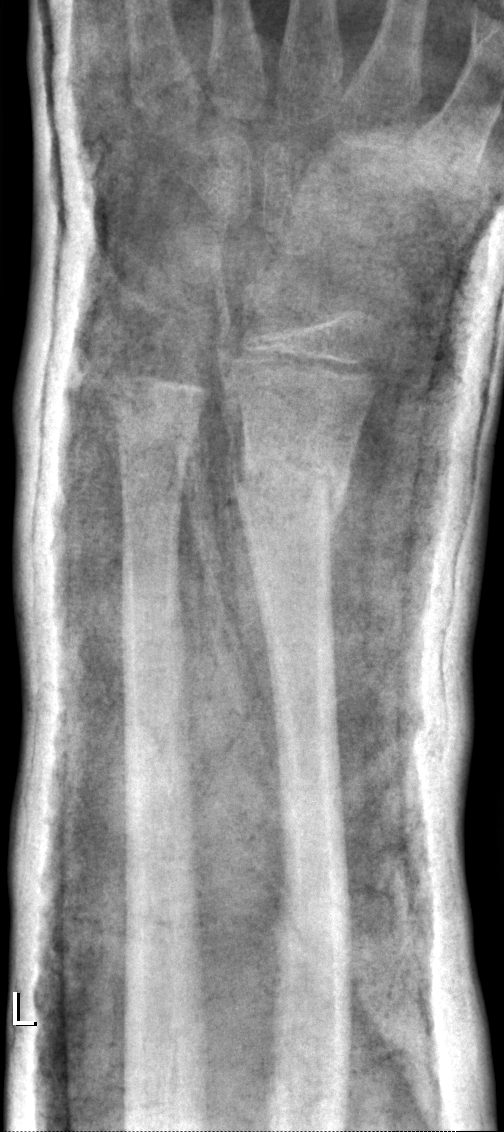

Left wrist radiograph · frontal projection
AO classification: 23r-M/3.1; 23u-M/2.1
fracture: 1 @ <231,438>-<355,541>